Lat projection; right wrist radiograph: 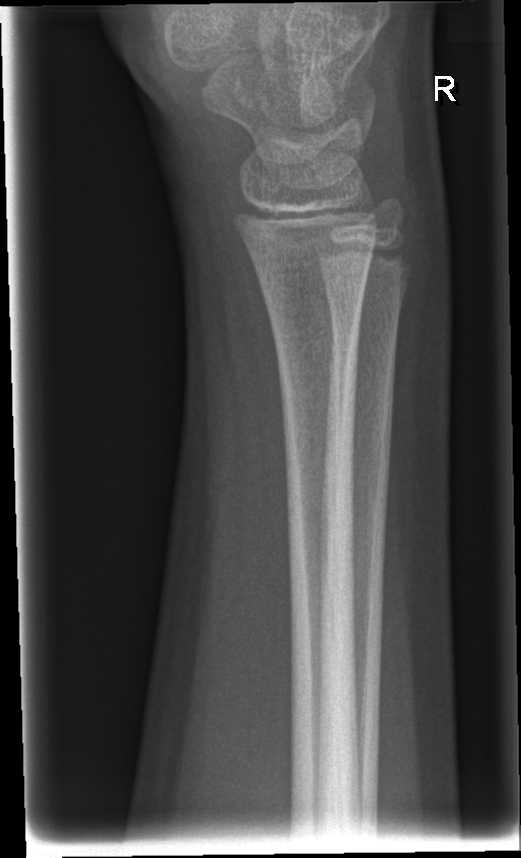 Fracture: none labeled